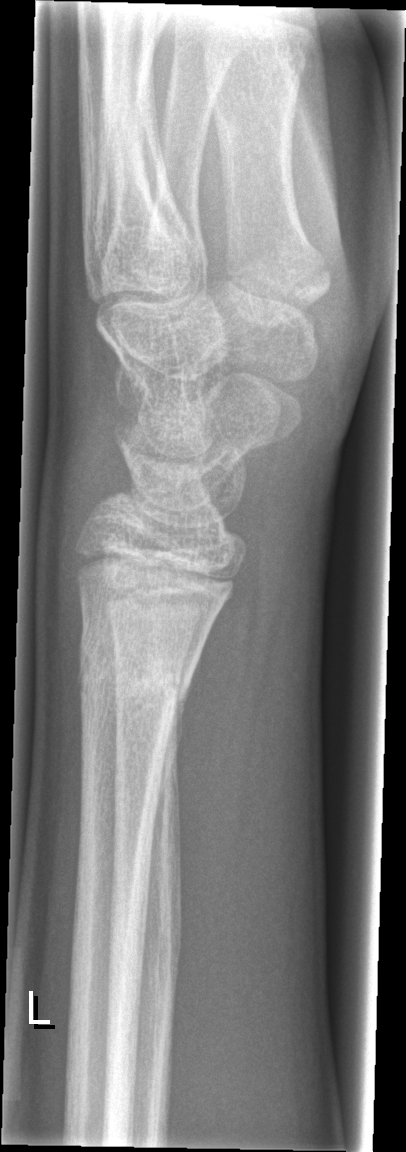

Lt wrist XR; lateral view; pediatric patient (boy, age 13.3); Siemens:
* One periosteal reaction at (left=157, top=680, right=188, bottom=805).
* One bone fracture at (left=72, top=625, right=196, bottom=725).
* Osteopenic.
* AO code 23r-M/3.1; 23u-E/7.